Right wrist X-ray; oblique view 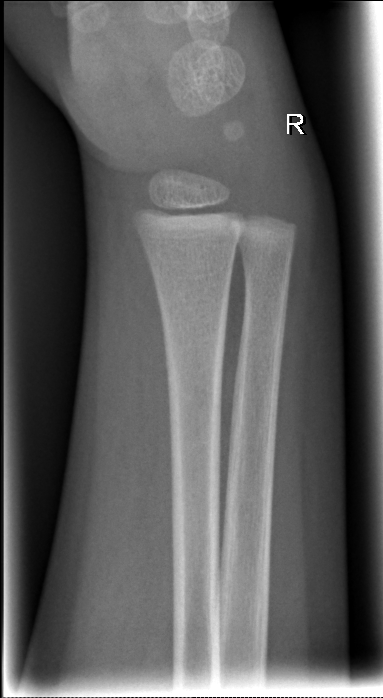

No Fx annotated.